L wrist plain film; lat projection; follow-up; acquired on Siemens.
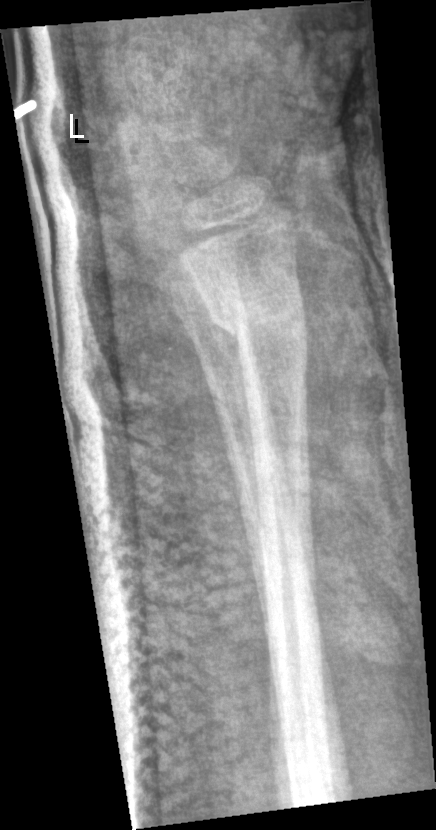 Pixel coordinates, top-left origin, xyxy. Fracture classified AO/OTA 23-M/3.1. Bone fracture — (left=204, top=280, right=311, bottom=352).